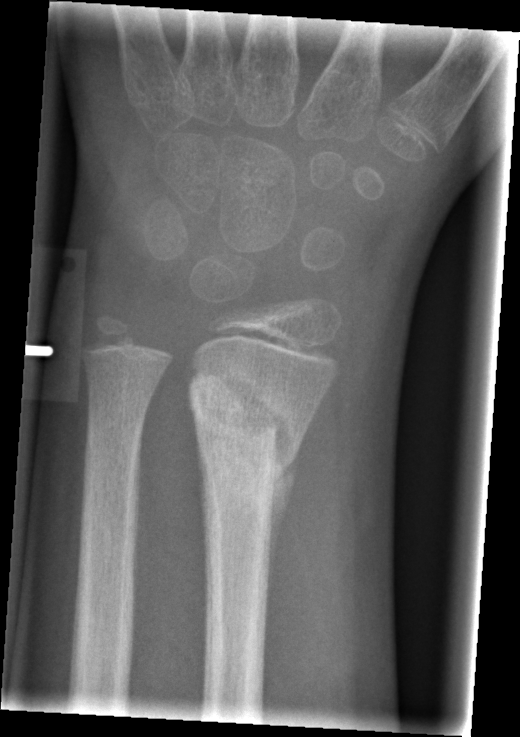 Left plain radiograph of the wrist; PA; age 8.1 y, boy; follow-up; 520x737 —
(bounding boxes in image-pixel xyxy)
Fracture: 1 @ <181,356>-<314,510>
Periosteal new bone: <267,440>-<302,606>
AO code: 23r-M/3.1